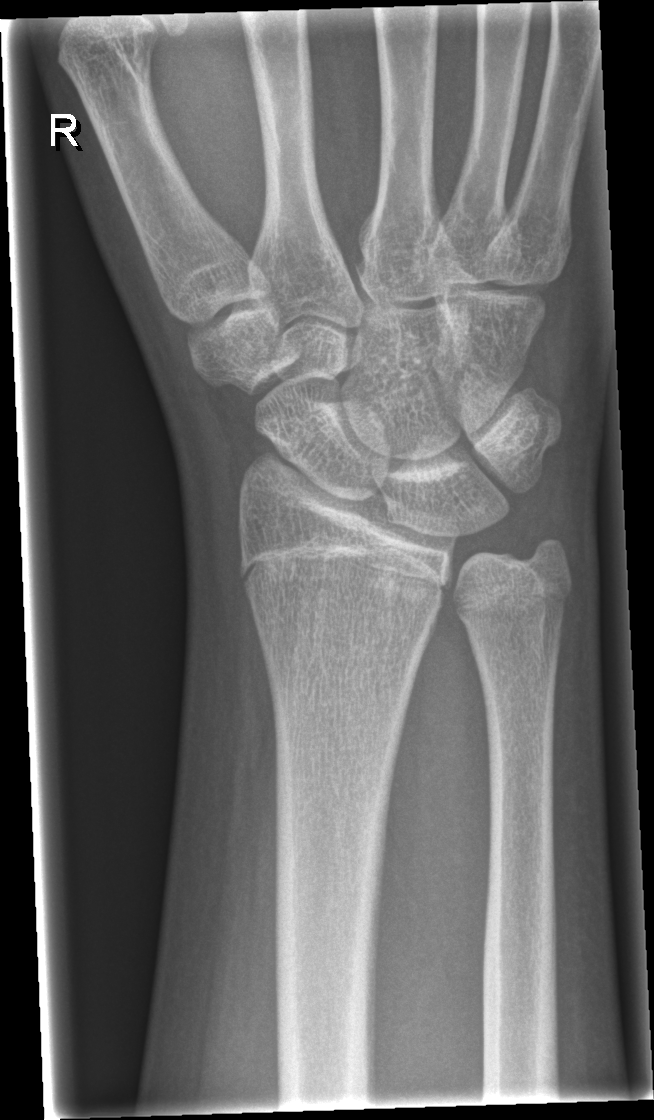

Right pediatric wrist radiograph · posteroanterior projection · girl, 15 yo · acquired on Siemens.
Fracture: none labeled.